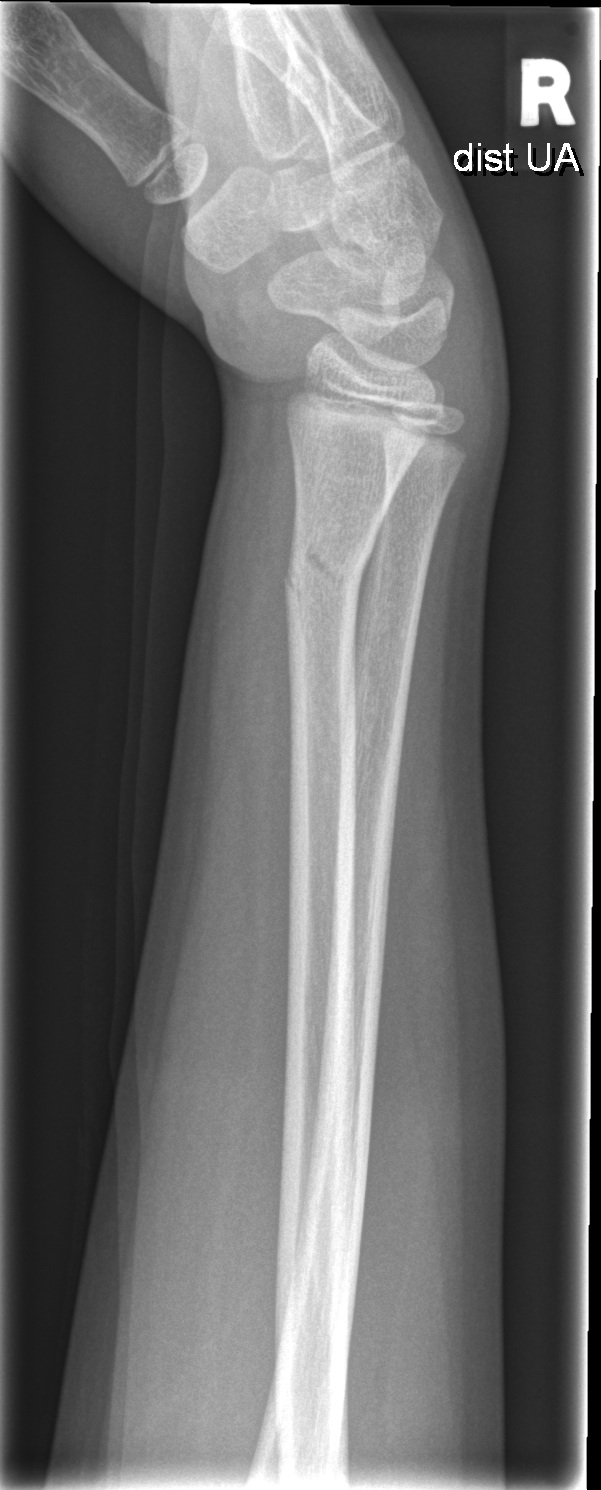 Lat; right wrist pediatric wrist radiograph
- Pronator sign — <218,398>-<294,818>.
- AO code 23r-M/3.1; 23u-E/7.
- One bone fracture at <281,532>-<370,623>.